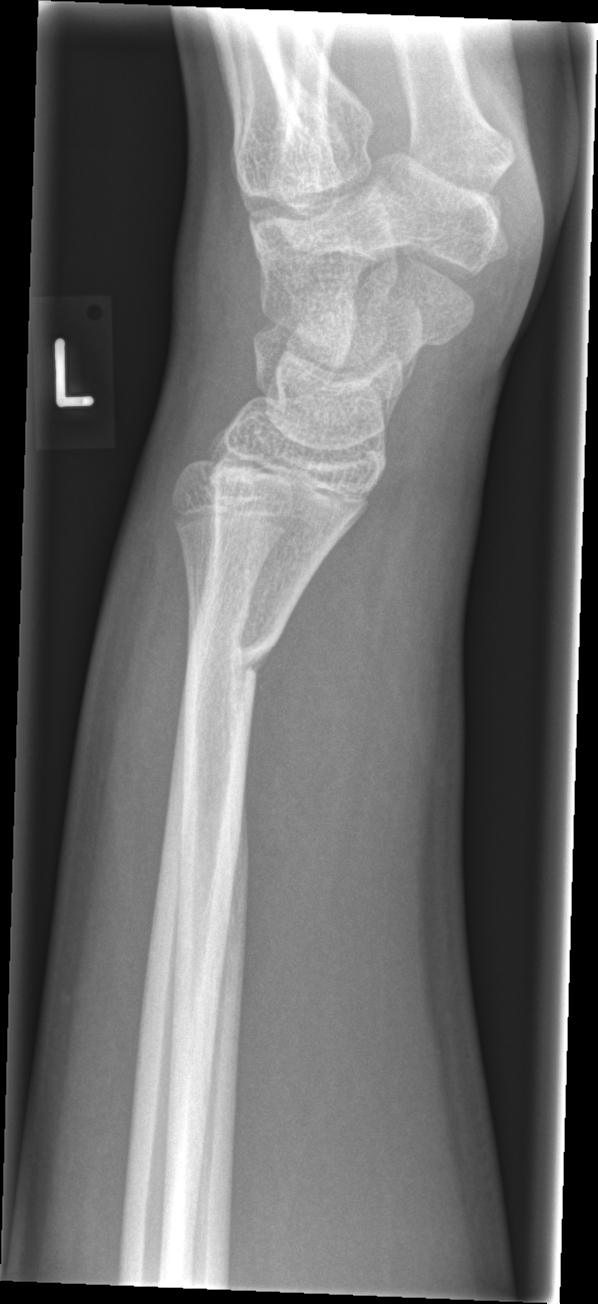
Lateral projection; L pediatric wrist radiograph; 14y M; image size 598x1304 —
* Boxes as x1,y1,x2,y2 (top-left / bottom-right, pixel units).
* Pronator sign — 240,460,410,983.
* Fx — 181,624,282,704.
* Soft-tissue finding: 74,483,193,921.
* AO code 23-M/2.1.